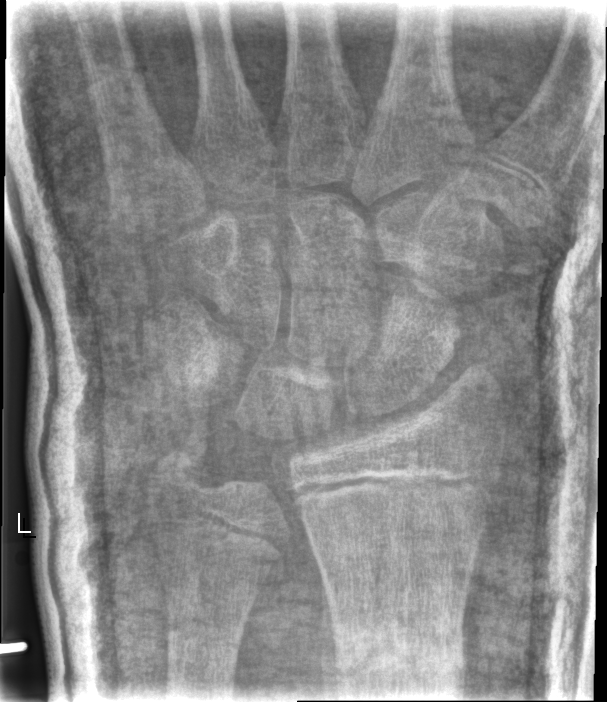
Left wrist XR; AP view —
FINDINGS — Periosteal thickening: 462,527,485,699; 318,577,340,700. Bone fracture identified at 331,624,467,697; 144,445,209,494.